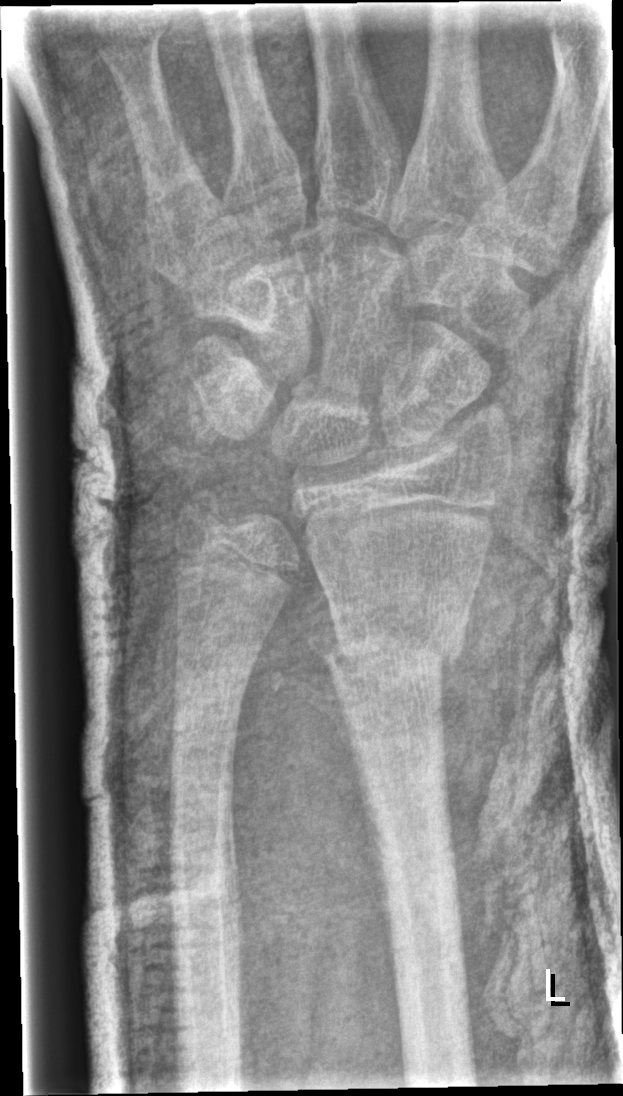 AP view; L pediatric wrist radiograph; image size 623x1096:
AO code 23r-M/3.1; 23u-E/7. Fracture: bbox(305, 606, 472, 678) bbox(173, 476, 240, 546).